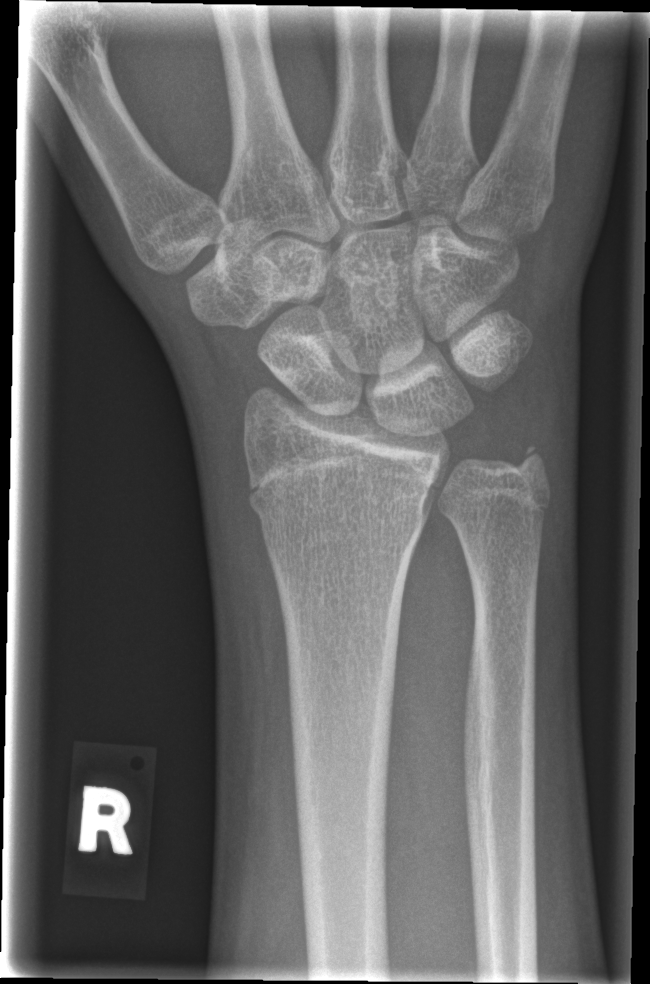

Frontal | right pediatric wrist radiograph | female, 15.2 yo:
{
  "_coords": "pixel coordinates, top-left origin, xyxy",
  "fracture": "246 474 433 540; 508 435 558 491"
}